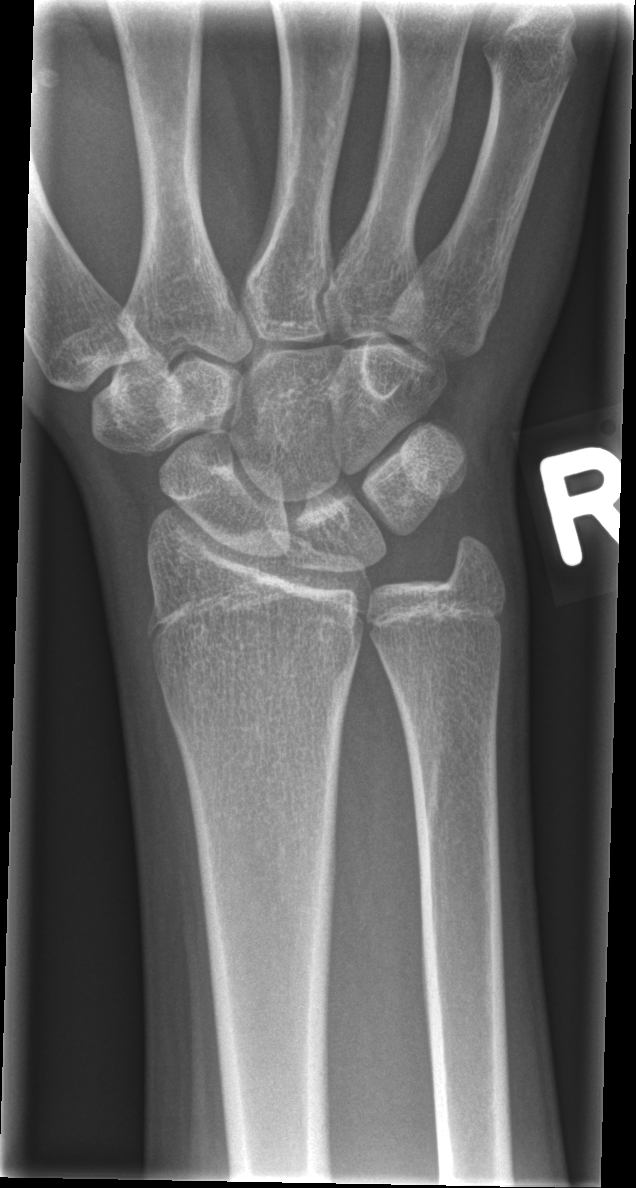 Right wrist X-ray | PA projection | 16.1-year-old girl | initial study | detector: Siemens.
Findings: No fracture bounding box.